Right wrist XR · AP projection · presentation radiograph · 445 x 1018 px 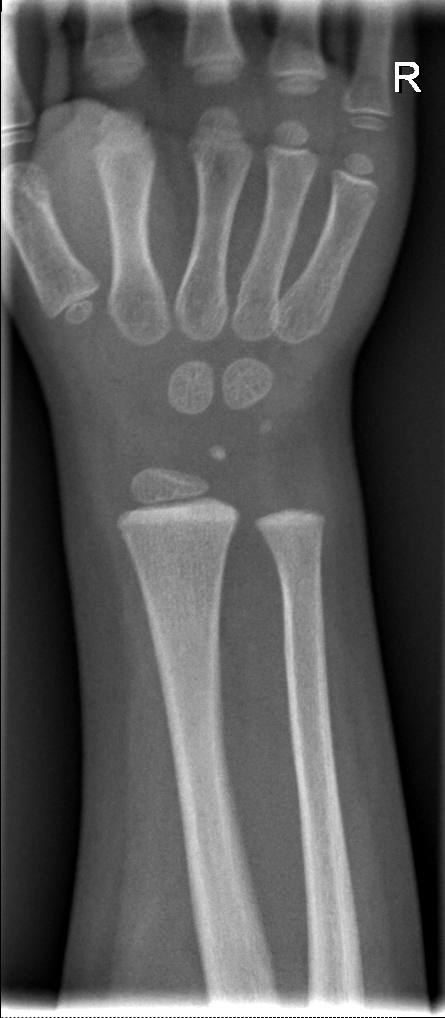
FINDINGS — No fracture labeled.